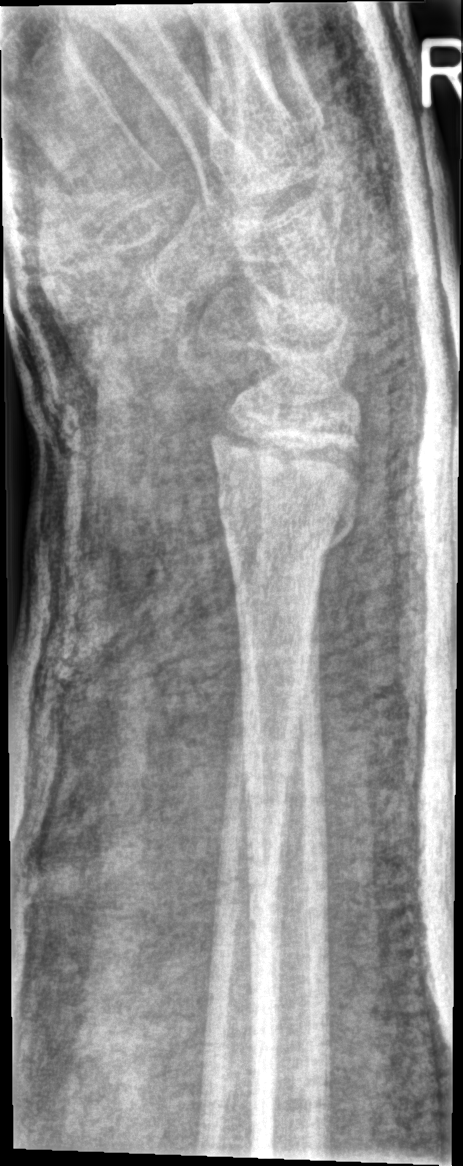
Lateral projection · right wrist XR · 14.2y M · cast in situ · acquired on Siemens.
- Fracture classified AO/OTA 23r-M/3.1; 23u-E/7.
- Bone fracture identified at [212, 471, 358, 575].